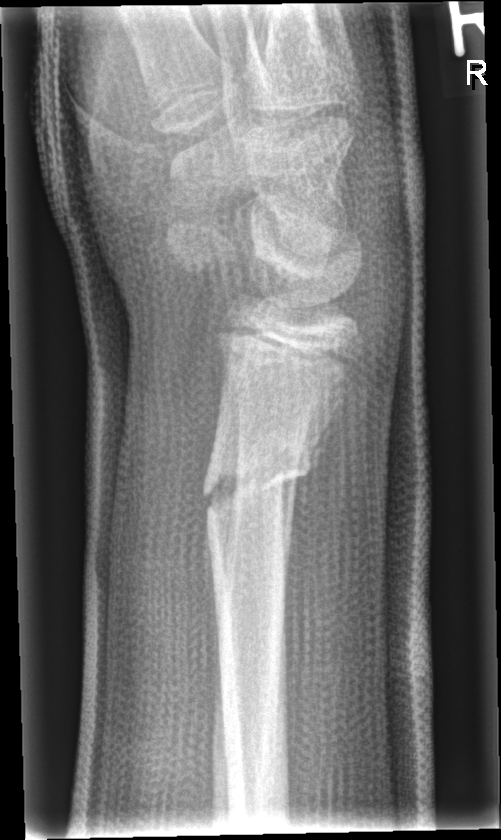
R plain radiograph of the wrist | lateral projection | image width 72.1 mm.
Findings: One Fx at bbox(199, 456, 314, 517).